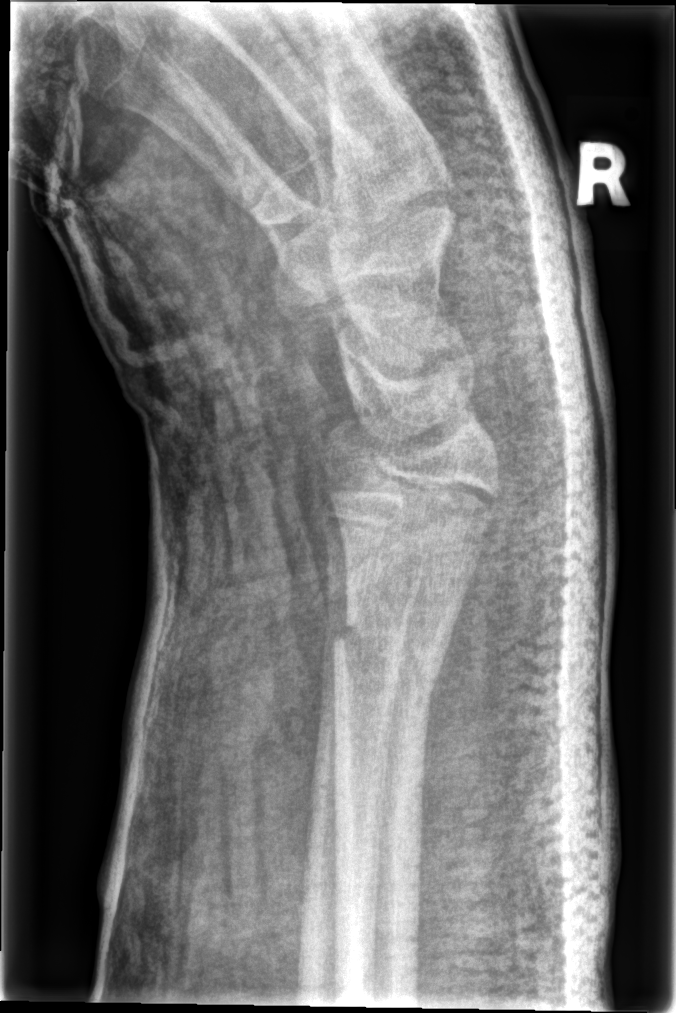

Rt wrist plain film · lateral · follow-up · in cast · image width 97.3 mm.
- AO code 23r-M/3.1; 23u-E/7.
- Fracture — (327, 609, 450, 716).